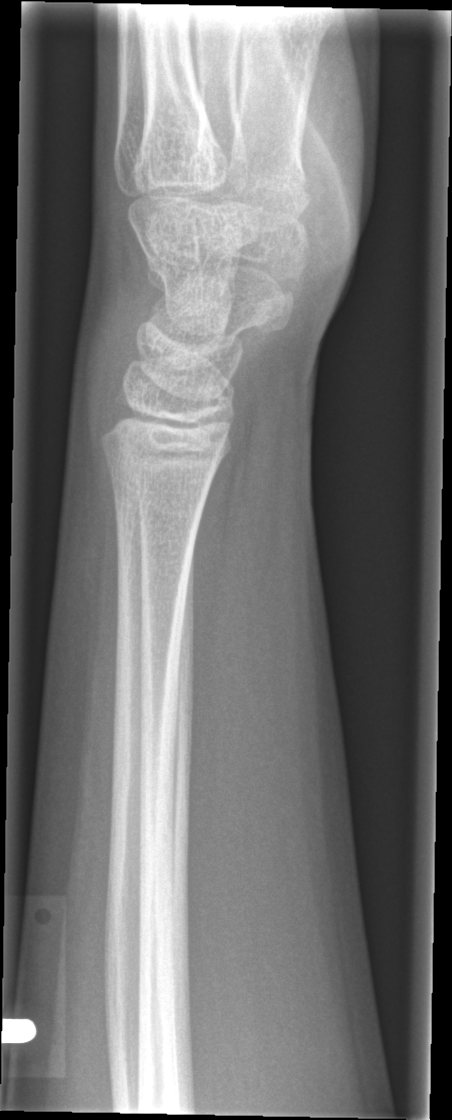 Lateral · left wrist pediatric wrist radiograph · 9.9-year-old girl.
fracture = none labeled